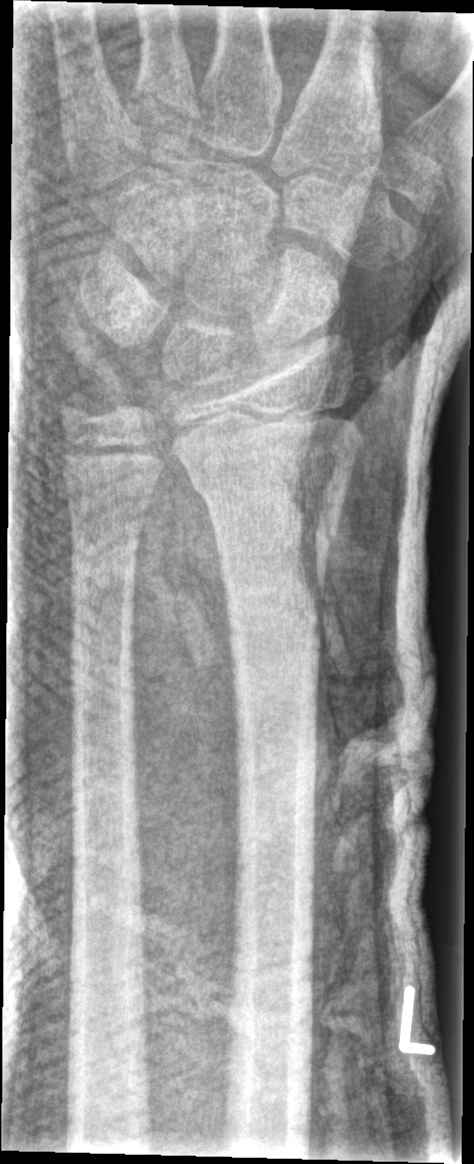

PA; left wrist plain film —
{"fracture": "2 @ (178, 441, 354, 551); (51, 380, 111, 438)", "ao": "23r-M/3.1; 23u-E/7"}